PA/AP view; Rt wrist X-ray; 4.7y F; subsequent exam; cast present; 522 by 726 pixels. 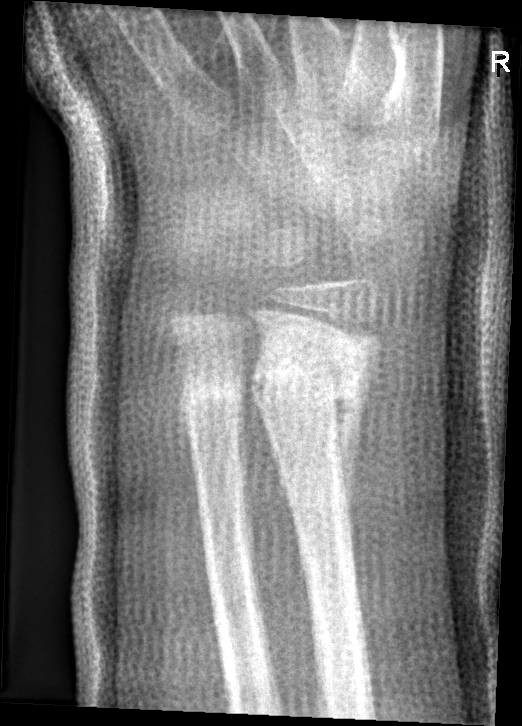
periosteal thickening: 1 @ (330, 342, 378, 532)
AO code: 23-M/3.1
fracture: (245, 330, 378, 422), (178, 368, 247, 422)